Lat projection · left wrist plain film · age 12.6 y, boy · presentation radiograph —

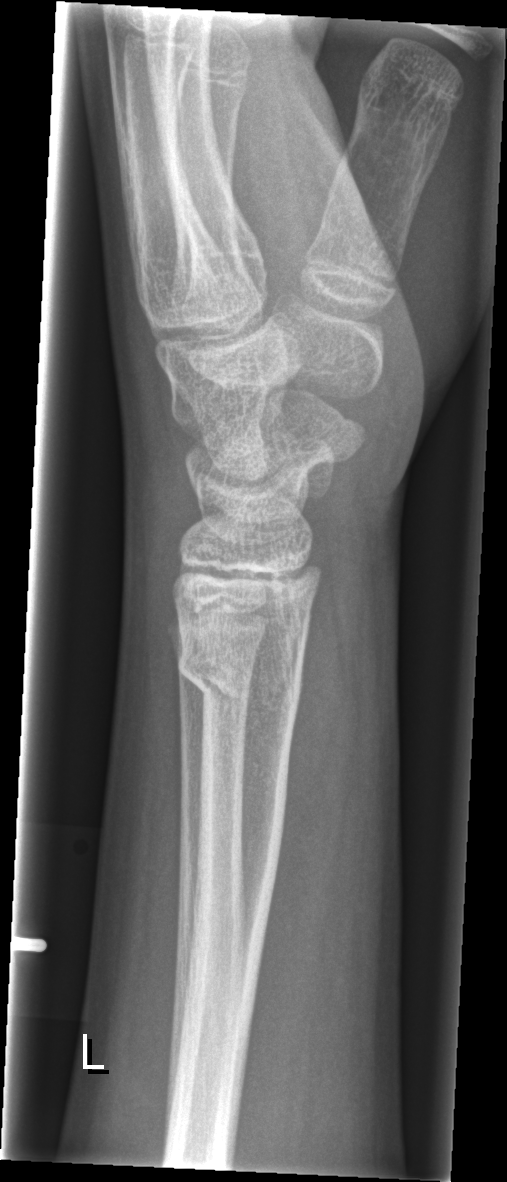
FINDINGS — (bounding boxes in image-pixel xyxy) Bone fracture: [173, 639, 306, 725].